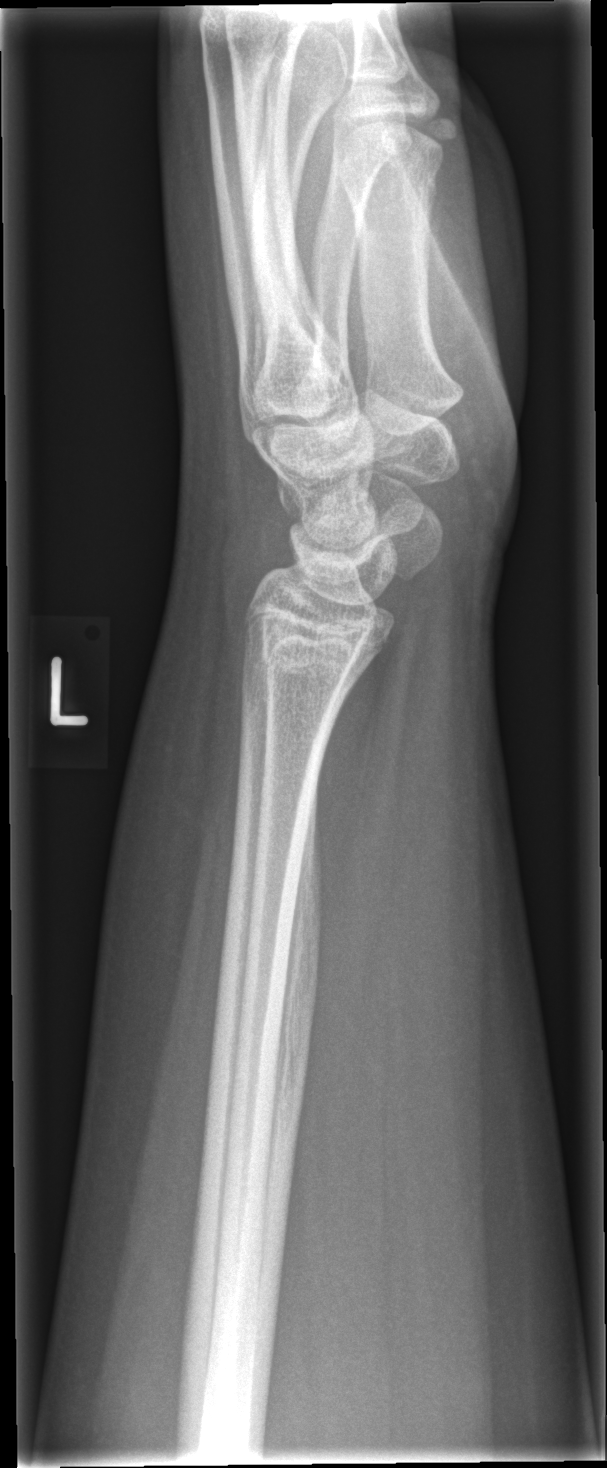 L wrist X-ray; lateral view; presentation radiograph; image width 87.4 mm
FINDINGS: No fracture bounding box.